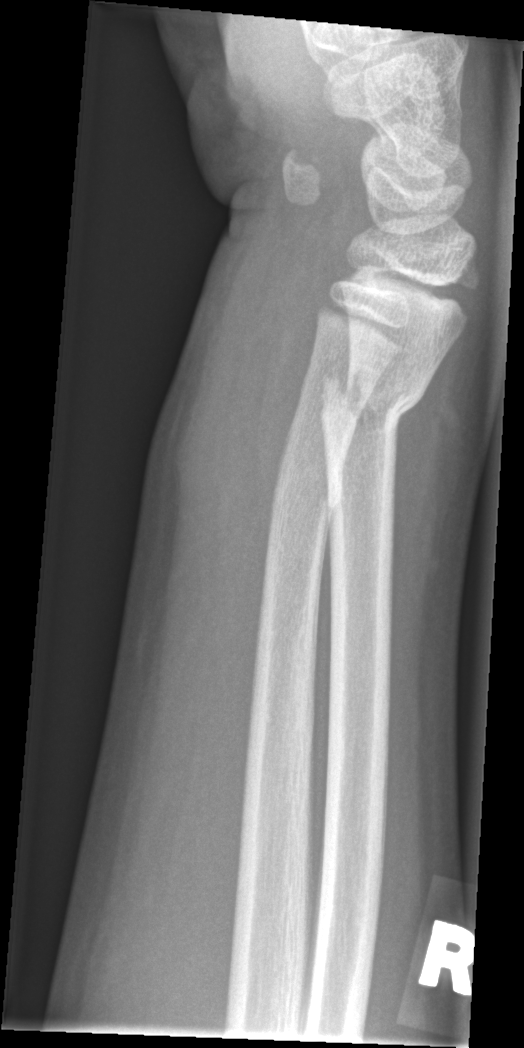
Right wrist plain film; lat projection; initial study —
(coordinates are [x1, y1, x2, y2] in image pixels)
soft-tissue finding: 1 @ [x1=158, y1=234, x2=320, y2=656]
AO code: 22u-D/2.1; 23r-M/2.1; 23u-E/7
fracture: [x1=314, y1=357, x2=428, y2=441], [x1=262, y1=462, x2=343, y2=532]